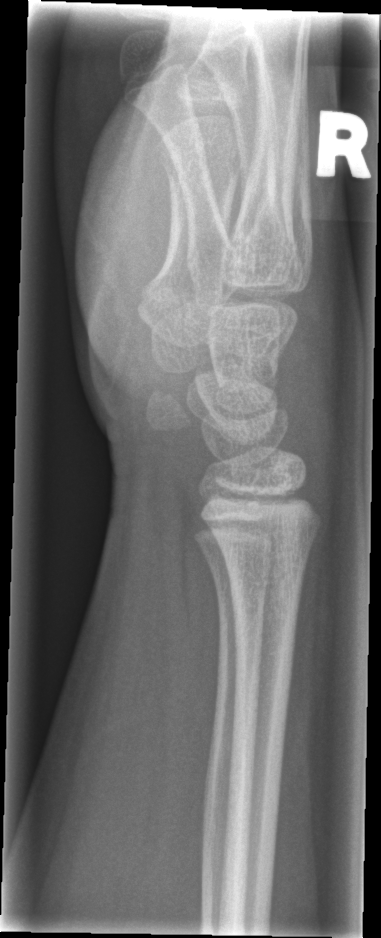
Rt wrist XR; lateral projection; 9.1-year-old girl:
Fx: none labeled